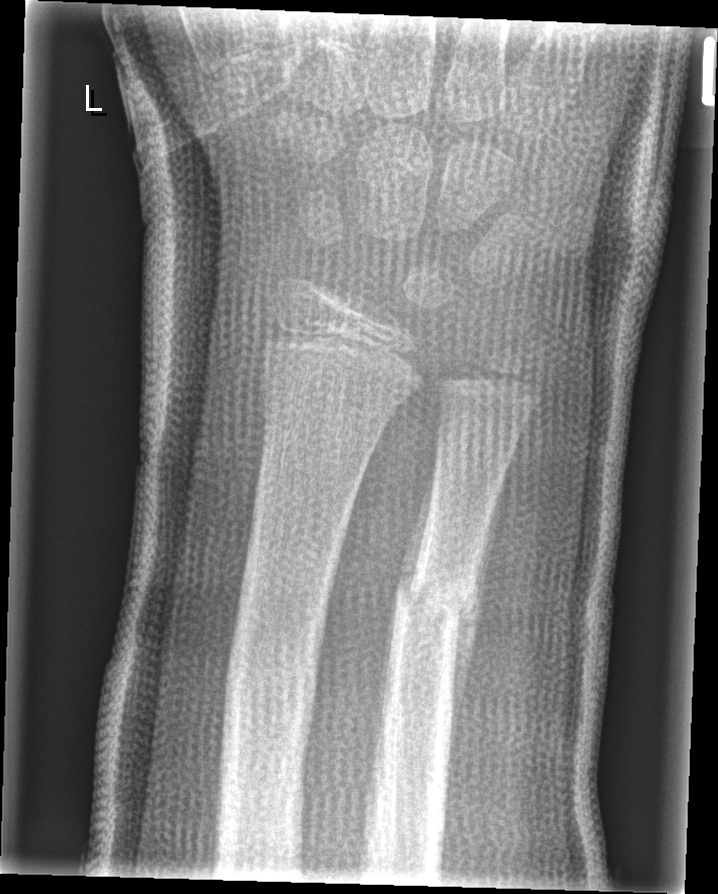

L wrist X-ray | PA | 7y M:
Pixel coordinates, top-left origin, xyxy.
Periosteal reaction identified at [397, 444, 442, 597]; [447, 614, 482, 775].
Fracture: [388, 559, 480, 642].